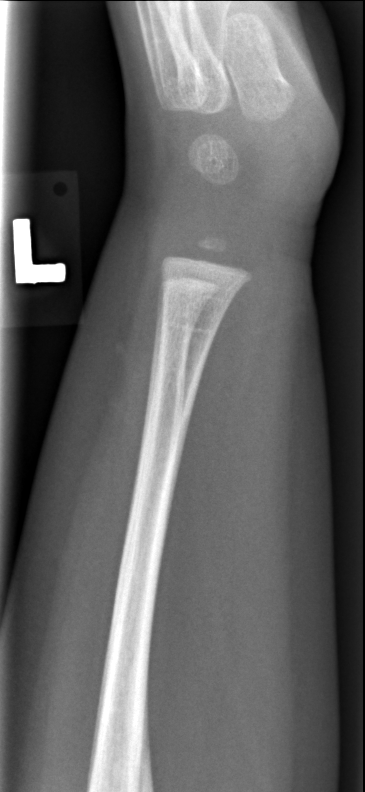

Lat view · left wrist plain film · age 2.5 y, girl.
fracture = none labeled